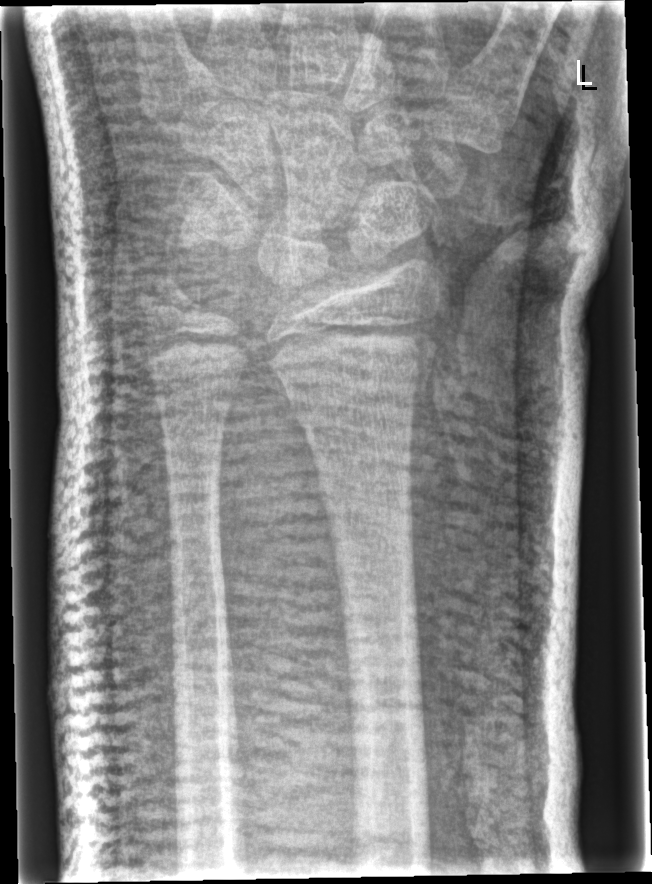

L pediatric wrist radiograph, AP view, 9.8-year-old girl, cast present:
Fx identified at <272,283>-<442,427>, <127,265>-<206,333>.